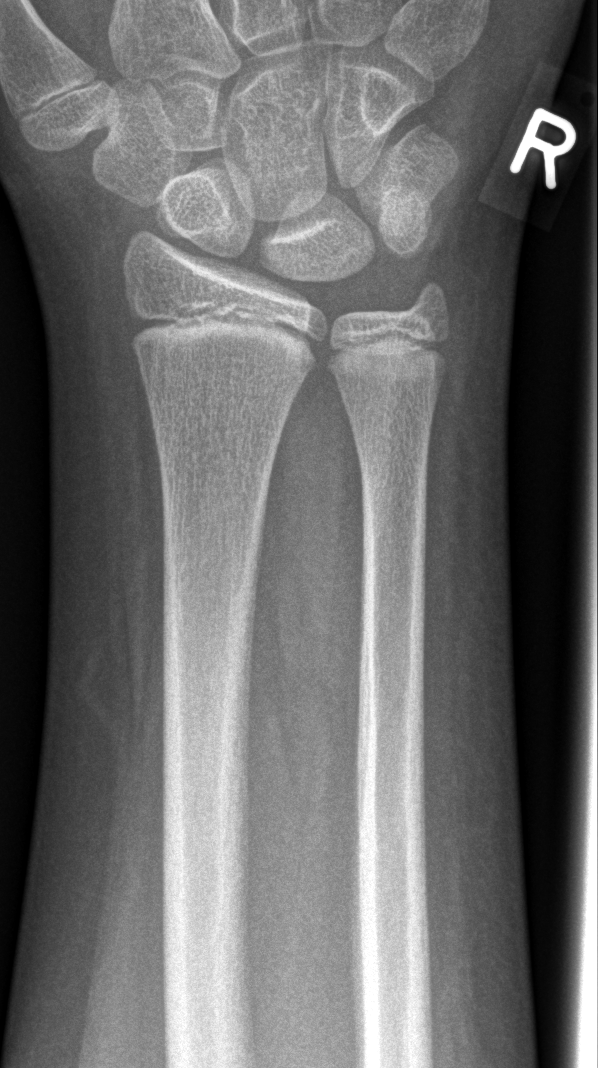

Posteroanterior view · right wrist XR · detector: Siemens:
Findings: No Fx annotated.